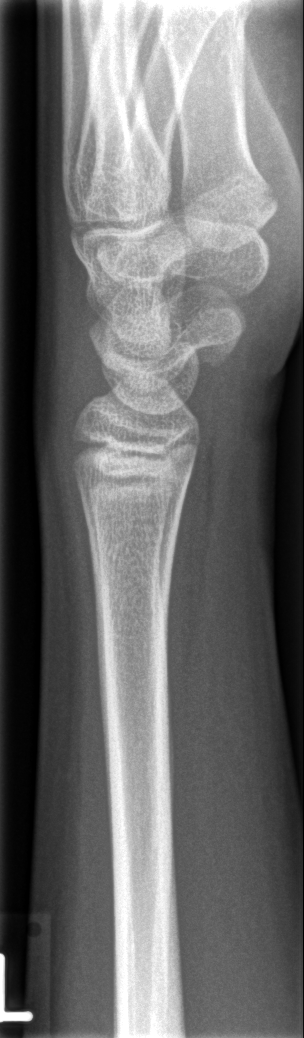
Left wrist plain radiograph of the wrist | lateral:
{
  "fracture": "none labeled"
}